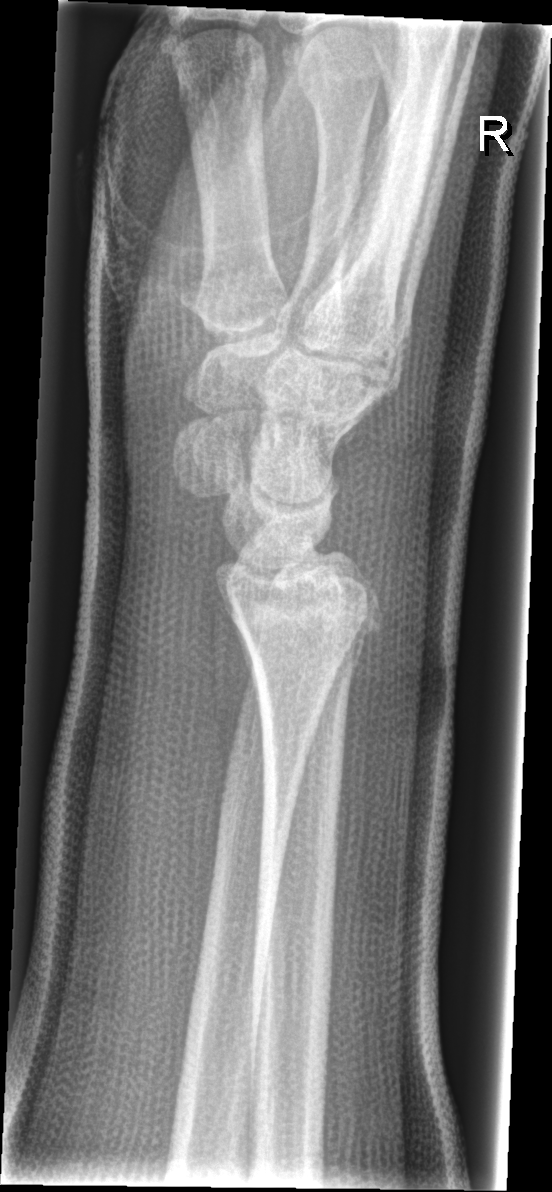 Right wrist radiograph; lateral projection; 16.4-year-old girl; cast present:
* Bone fracture — (218, 585, 388, 661).
* AO/OTA classification: 23r-M/3.1; 23u-E/7.